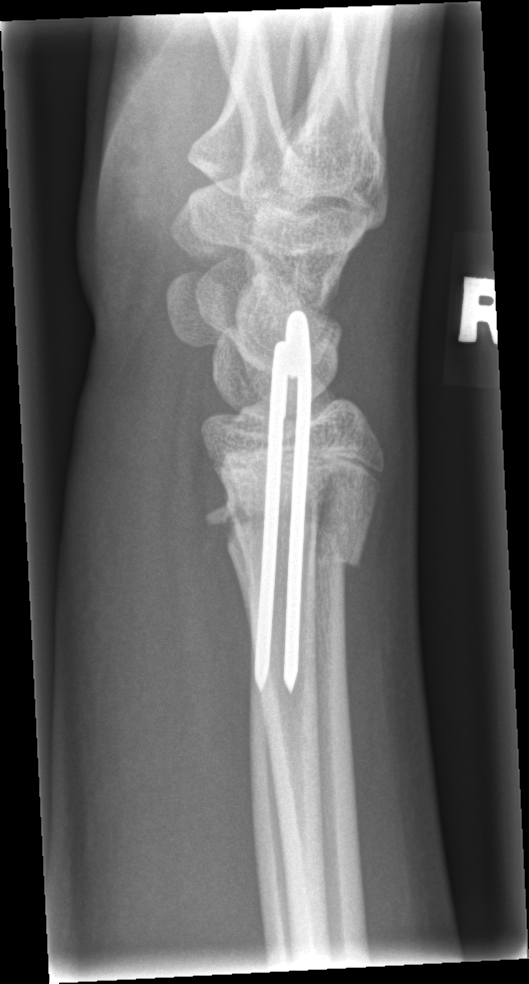 Right wrist pediatric wrist radiograph | lat view.
(boxes as x1,y1,x2,y2 (top-left / bottom-right, pixel units))
AO/OTA = 23r-M/3.1; 22u-D/1.1; 23u-E/7
metal = [x1=249, y1=307, x2=312, y2=693]
fracture = [x1=198, y1=480, x2=376, y2=585]